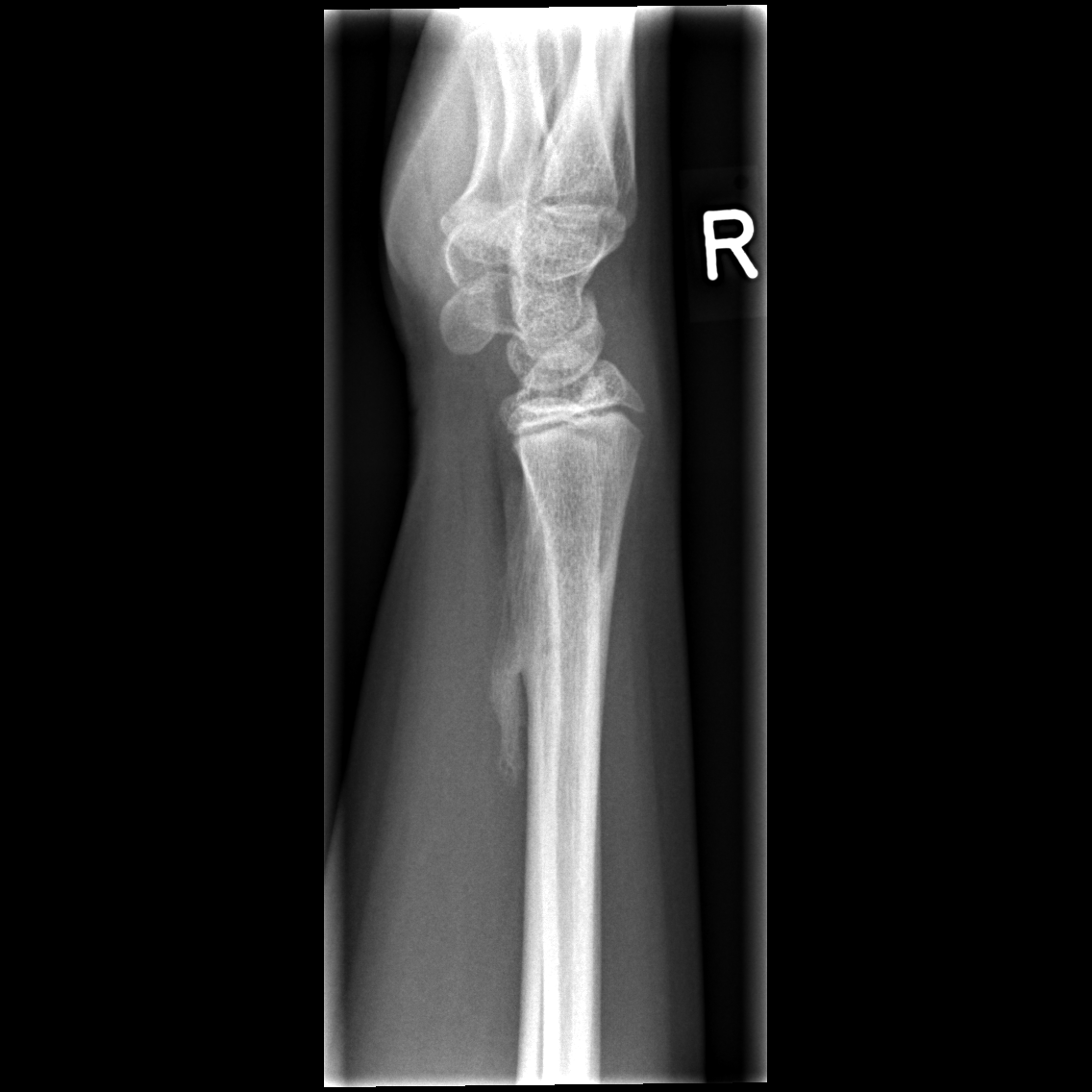 Right wrist radiograph | lat projection
FINDINGS: (bounding boxes in image-pixel xyxy) Osseous anomaly identified at <480,457>-<626,795>. Fracture: none labeled.